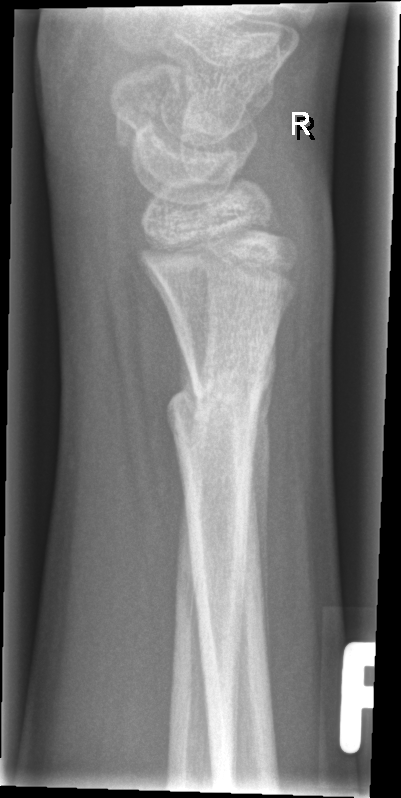

Right wrist XR; lateral view; age 13.1 y, boy.
Bone fracture identified at bbox(157, 344, 275, 494).
Osteopenia.
AO code 23r-M/3.1; 23u-M/2.1.
Periosteal new bone: bbox(247, 327, 278, 663), bbox(174, 327, 199, 406).